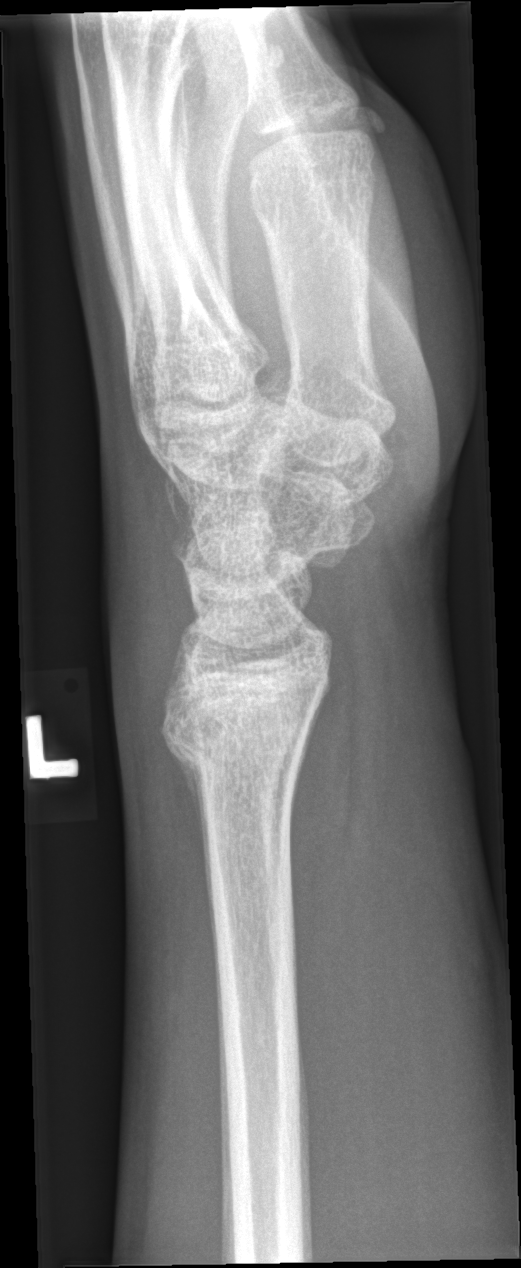 Left wrist plain radiograph of the wrist; lat projection; age 17.2 y, boy; 75.0 mm image width:
bone fracture: 1 @ (left=155, top=683, right=319, bottom=789)
osteopenia: present
periosteal new bone: (left=163, top=734, right=220, bottom=963), (left=288, top=687, right=330, bottom=892)